PA/AP projection; left wrist plain film; male, 7.8 yo; image 118.1 mm wide. 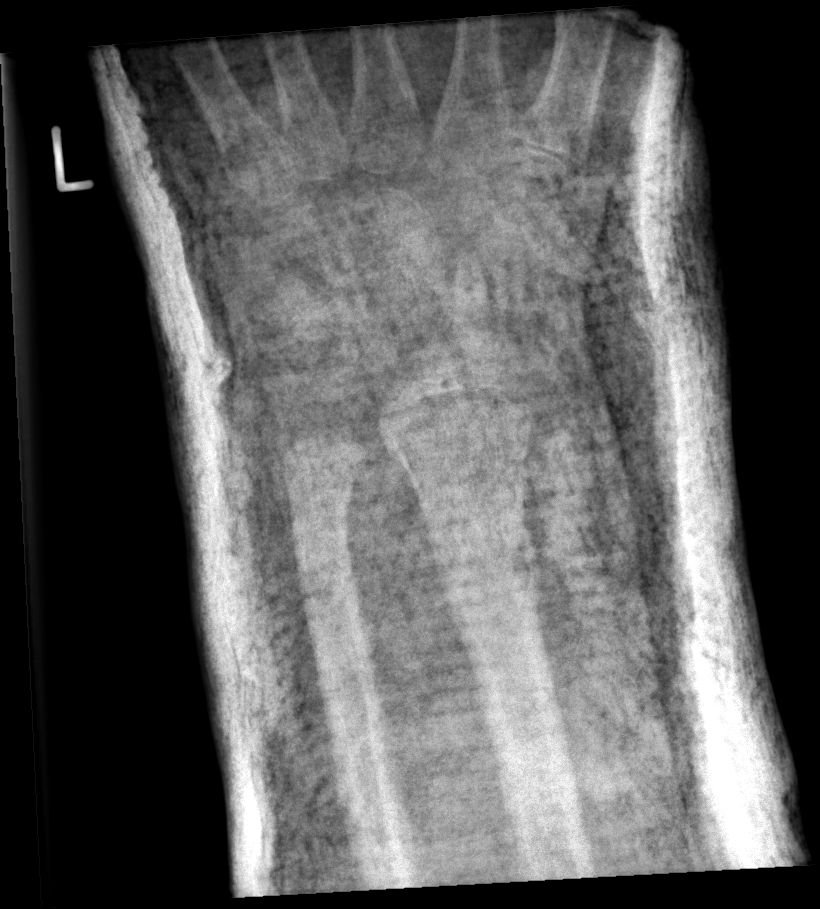

FINDINGS: Fracture classified AO/OTA 23r-M/3.1; 23u-M/2.1. Fracture — (420, 510, 550, 605).